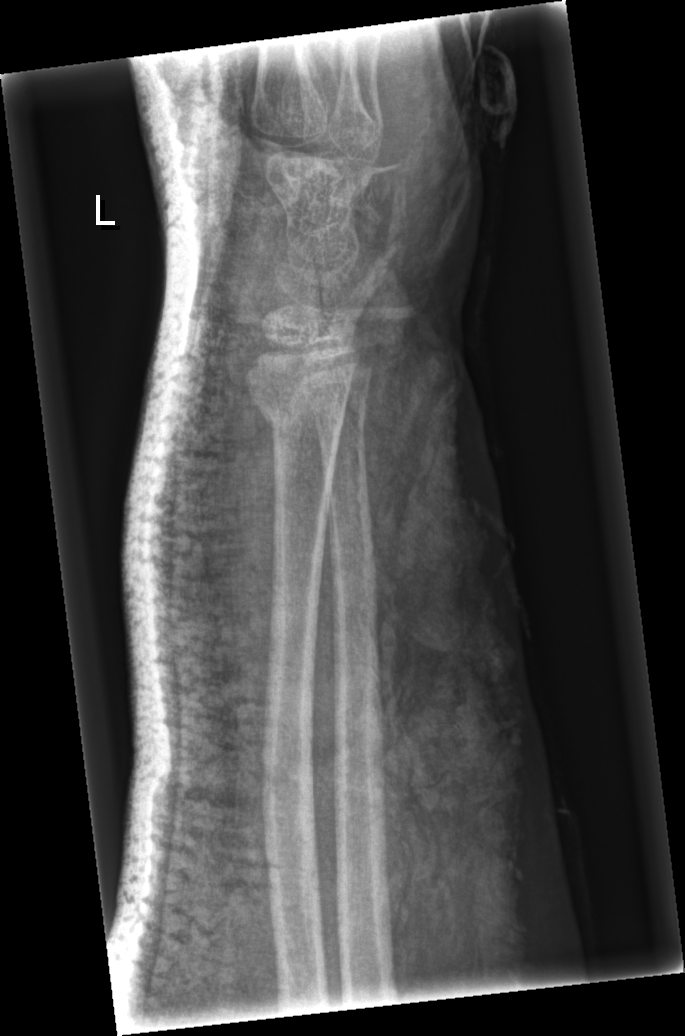

Lateral projection | Lt plain radiograph of the wrist | age 6.4 y, female | cast present.
Findings: Bone fracture identified at (left=241, top=373, right=359, bottom=440). Fracture classified AO/OTA 23-M/2.1.